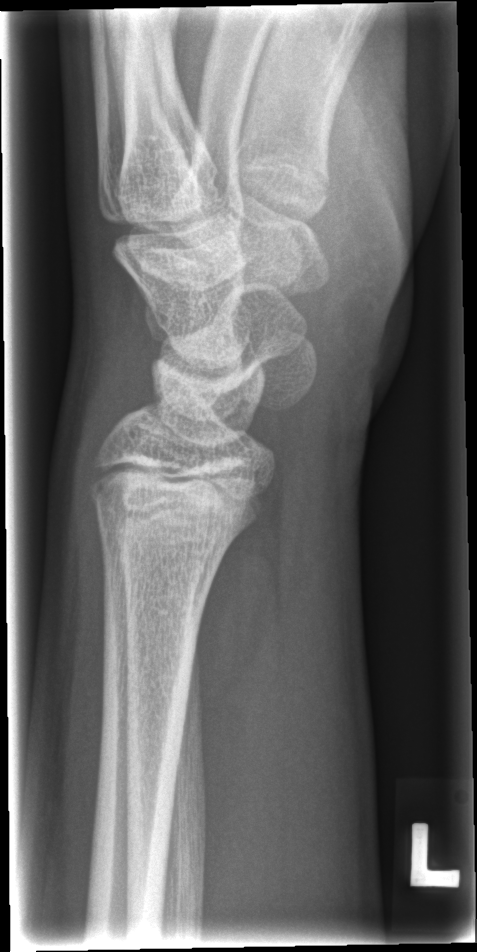 Left wrist pediatric wrist radiograph | lateral view | presentation radiograph | image width 68.7 mm:
(coordinates are [x1, y1, x2, y2] in image pixels)
fracture: present but not clearly seen in this view
pronator sign: bbox(185, 460, 287, 743)
AO classification: 23r-M/2.1